Left wrist XR, frontal, presentation radiograph —
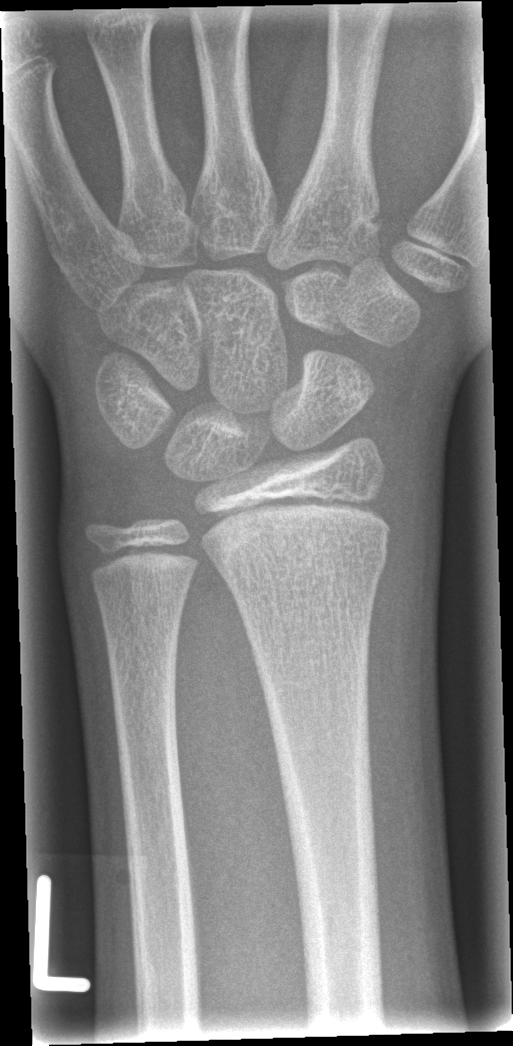

Pixel coordinates, top-left origin, xyxy. Fx: <205,519>-<392,590>.